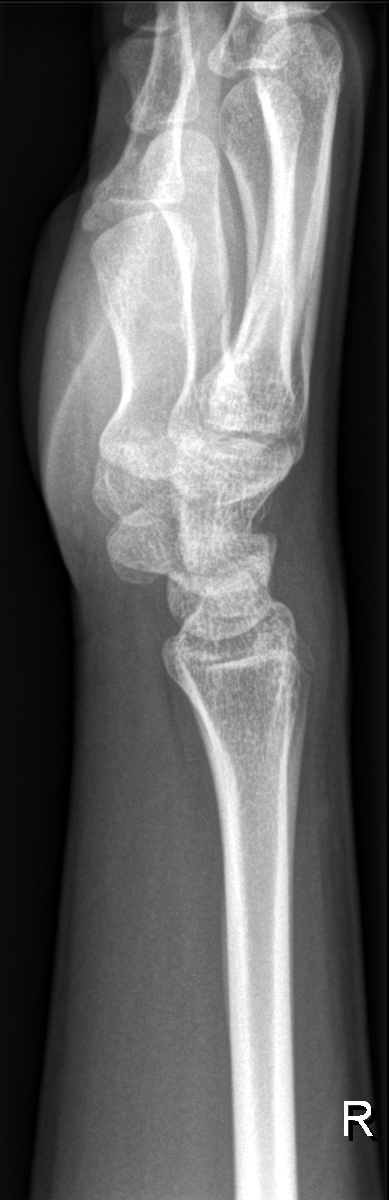

Right wrist plain film · lat · 16.3y F
* No fracture labeled.